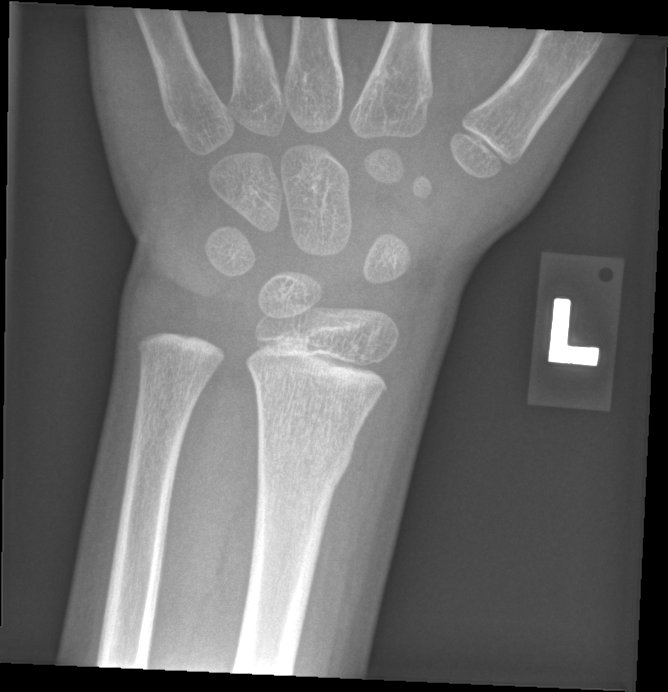 L plain radiograph of the wrist | 7.6y M
Fx identified at 253 435 357 488. AO/OTA classification: 23r-M/2.1.